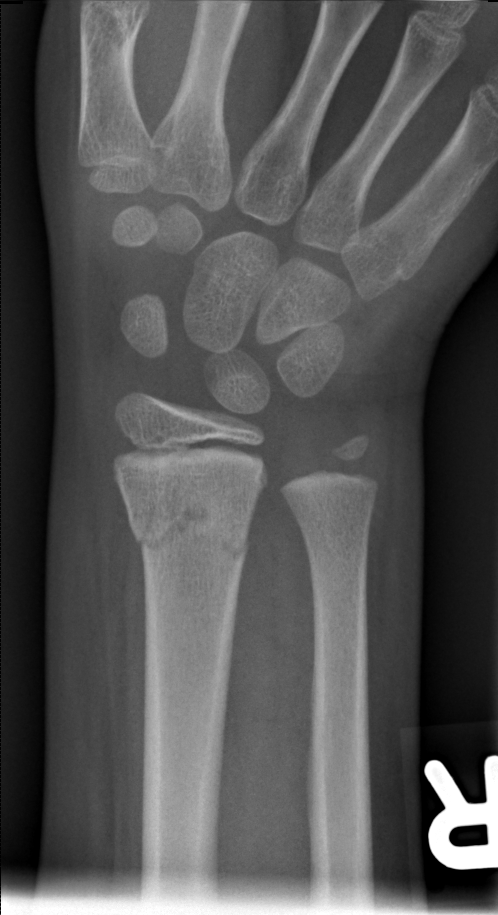
R wrist radiograph · PA/AP · presentation radiograph · acquired on Siemens · image width 71.7 mm · image size 498x915 —
Fracture identified at (123, 479, 254, 569). AO/OTA classification: 23r-M/3.1.